Posteroanterior view | left wrist X-ray:
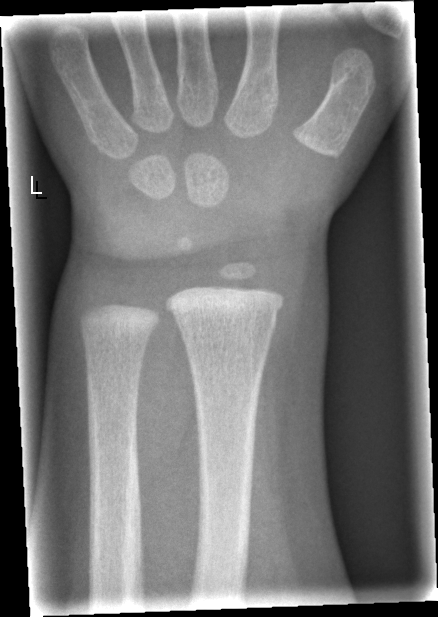 No fracture labeled.